Left wrist plain radiograph of the wrist | lateral projection | male, 7.1 yo | image width 63.6 mm | 442x782. 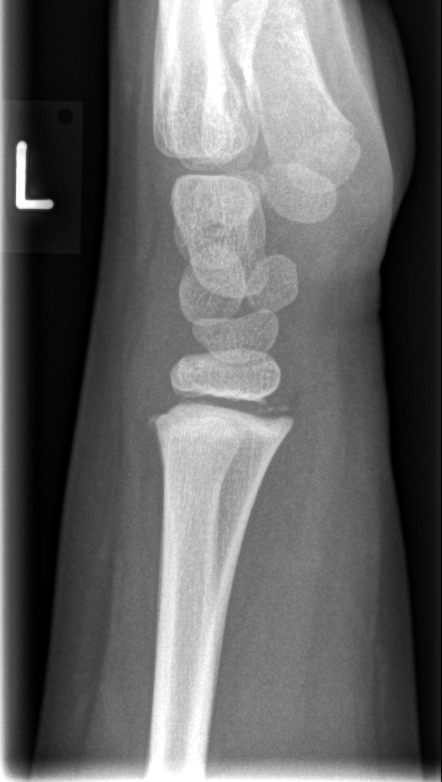 Boxes as x1,y1,x2,y2 (top-left / bottom-right, pixel units).
Fx: 144,379,298,436.
Fracture classified AO/OTA 23r-E/2.1.